R wrist radiograph; lat view; initial study: 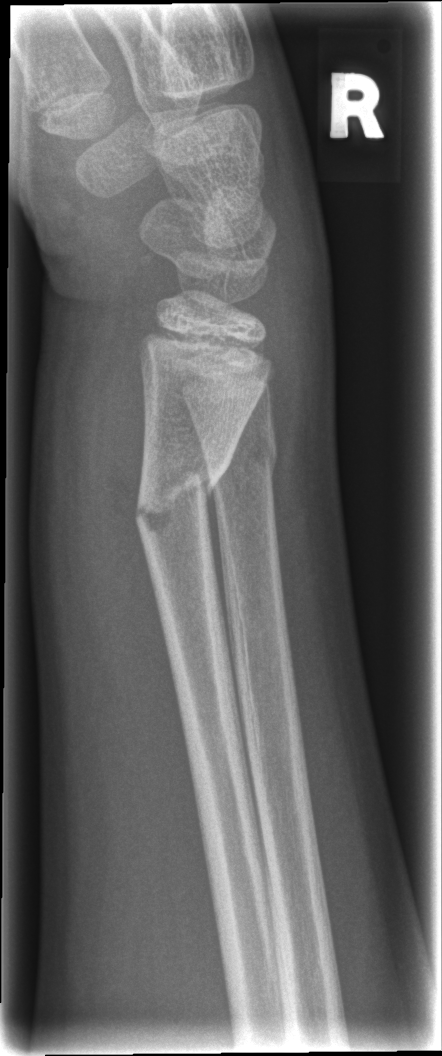
• One positive pronator fat-pad sign at bbox(78, 307, 195, 788).
• AO/OTA classification: 23r-M/3.1; 23u-M/2.1.
• Two fractures at bbox(131, 457, 223, 537); bbox(206, 429, 281, 494).